Lt wrist radiograph · lateral · Siemens · 448x1096.
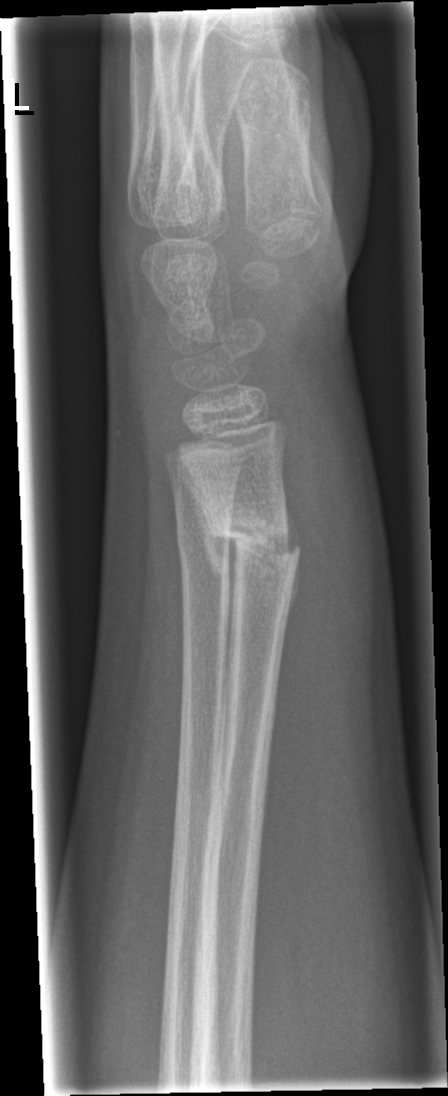

Coordinates are [x1, y1, x2, y2] in image pixels. Fracture classified AO/OTA 23r-M/3.1; 23u-M/2.1. Osteopenic. Periosteal thickening: [x1=191, y1=486, x2=240, y2=636] [x1=282, y1=504, x2=303, y2=625]. Fx identified at [x1=201, y1=499, x2=306, y2=585], [x1=171, y1=511, x2=236, y2=582].